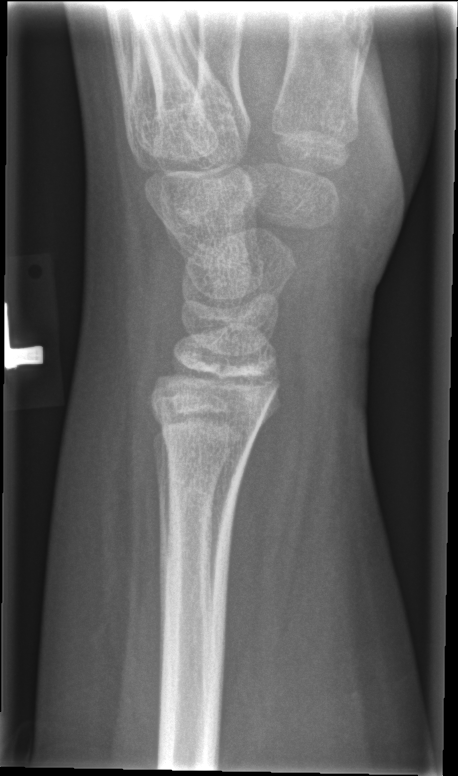

Lat view, L wrist radiograph, pediatric patient (male, age 8.8):
{"fracture": "1 @ (left=145, top=381, right=265, bottom=456)", "ao": "23r-M/2.1"}